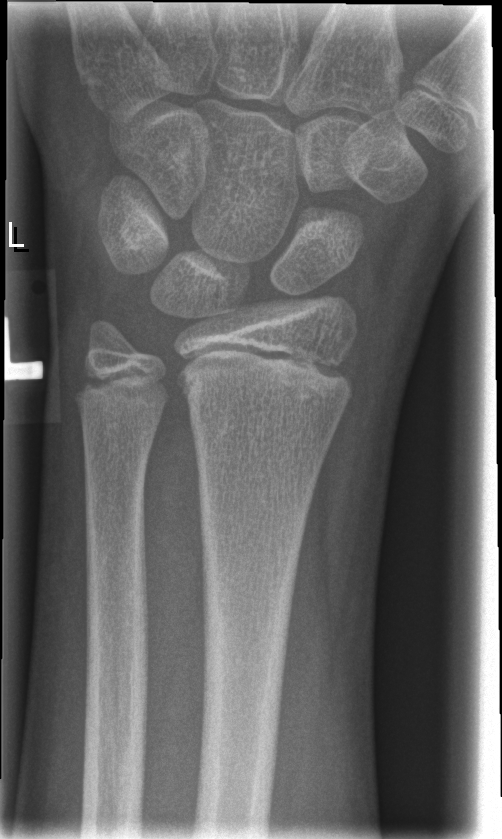 Posteroanterior projection · left wrist X-ray · Siemens.
Bone fracture: none labeled